R wrist XR; lateral view; 7.6-year-old boy; presentation radiograph —
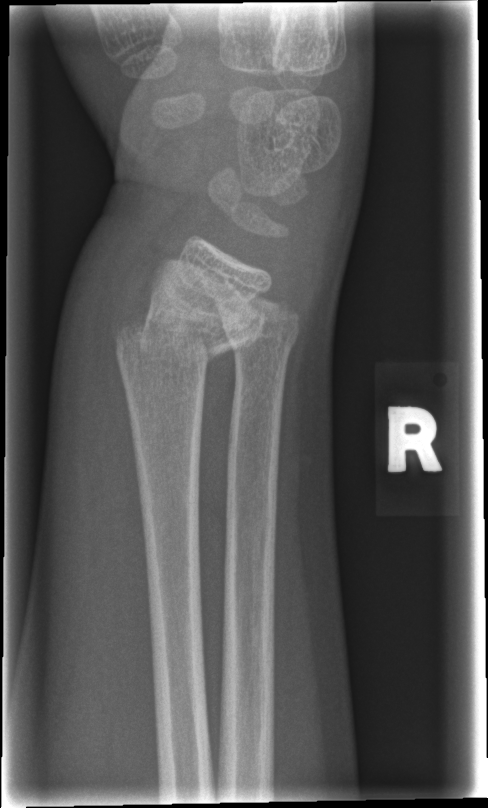

(bounding boxes in image-pixel xyxy)
AO/OTA: 23r-M/3.1; 23u-M/2.1
Fx: 2 @ (104, 291, 272, 372) (218, 314, 303, 363)